R plain radiograph of the wrist | lat view | image width 67.7 mm —
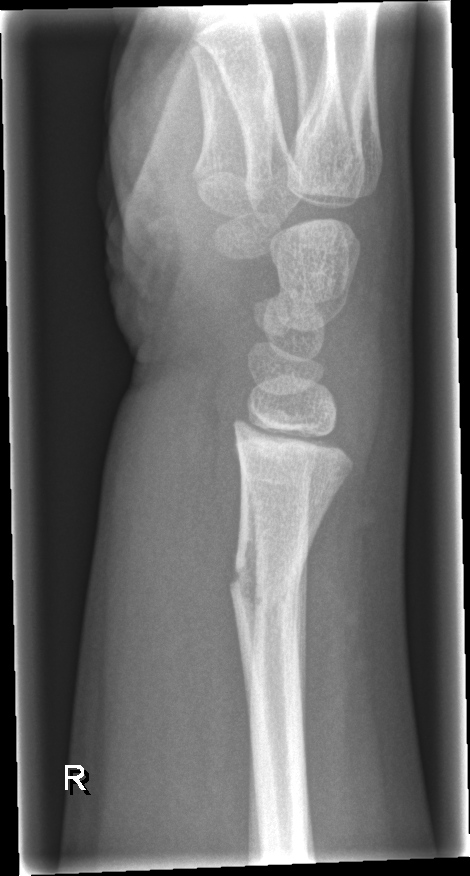
Q: Is there soft-tissue abnormality?
A: Soft-tissue swelling identified at (80, 365, 245, 747)
Q: Is there a fracture?
A: One Fx at (226, 542, 313, 628)